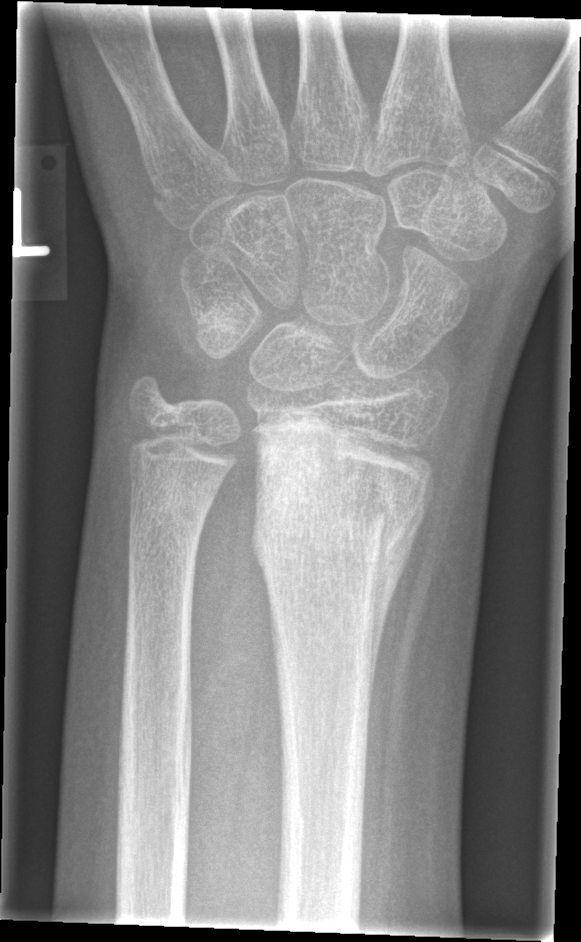
PA, Lt pediatric wrist radiograph, boy, 10.7 yo, detector: Siemens, image size 581x942.
{
  "fracture": "(246, 450, 431, 663)",
  "periostealreaction": "1 @ (362, 476, 435, 754)",
  "ao": "23r-E/2.1; 23u-M/2.1"
}